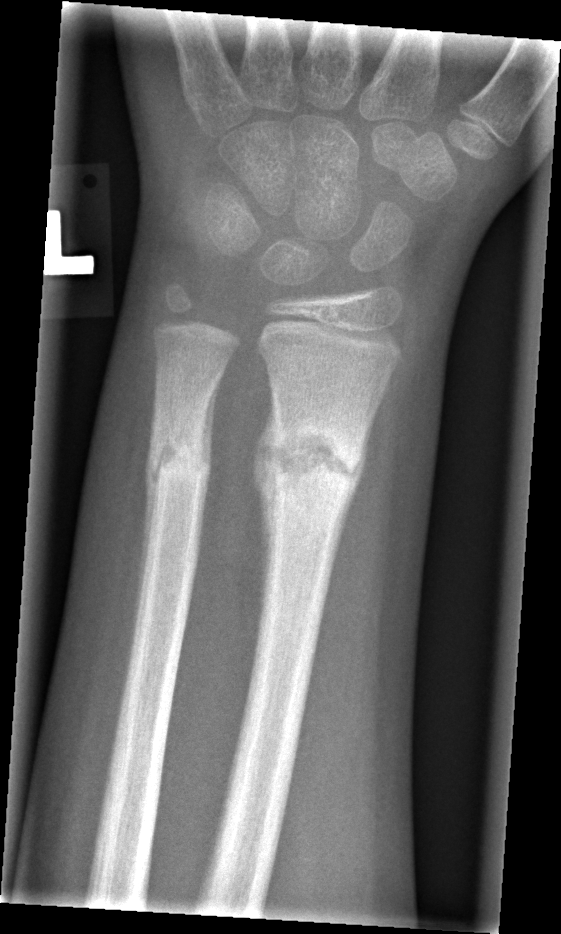

L wrist XR, AP projection.
Periosteal reaction identified at 133,462,157,649; 254,408,276,600; 200,378,219,485.
Bone fracture: 264,415,364,498; 141,427,215,495.